L plain radiograph of the wrist, posteroanterior, follow-up:

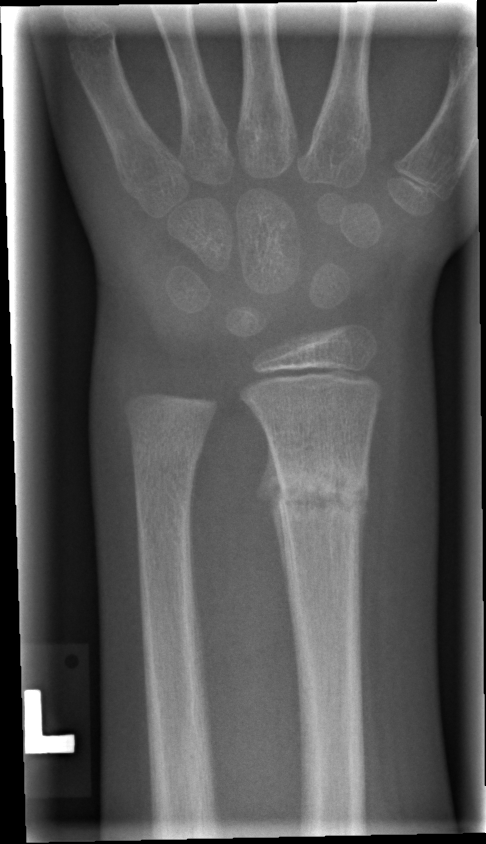
Fx: 2 @ bbox(269, 454, 370, 524); bbox(127, 430, 208, 486)
periosteal thickening: bbox(255, 432, 289, 592); bbox(357, 457, 368, 604)
osteopenia: present